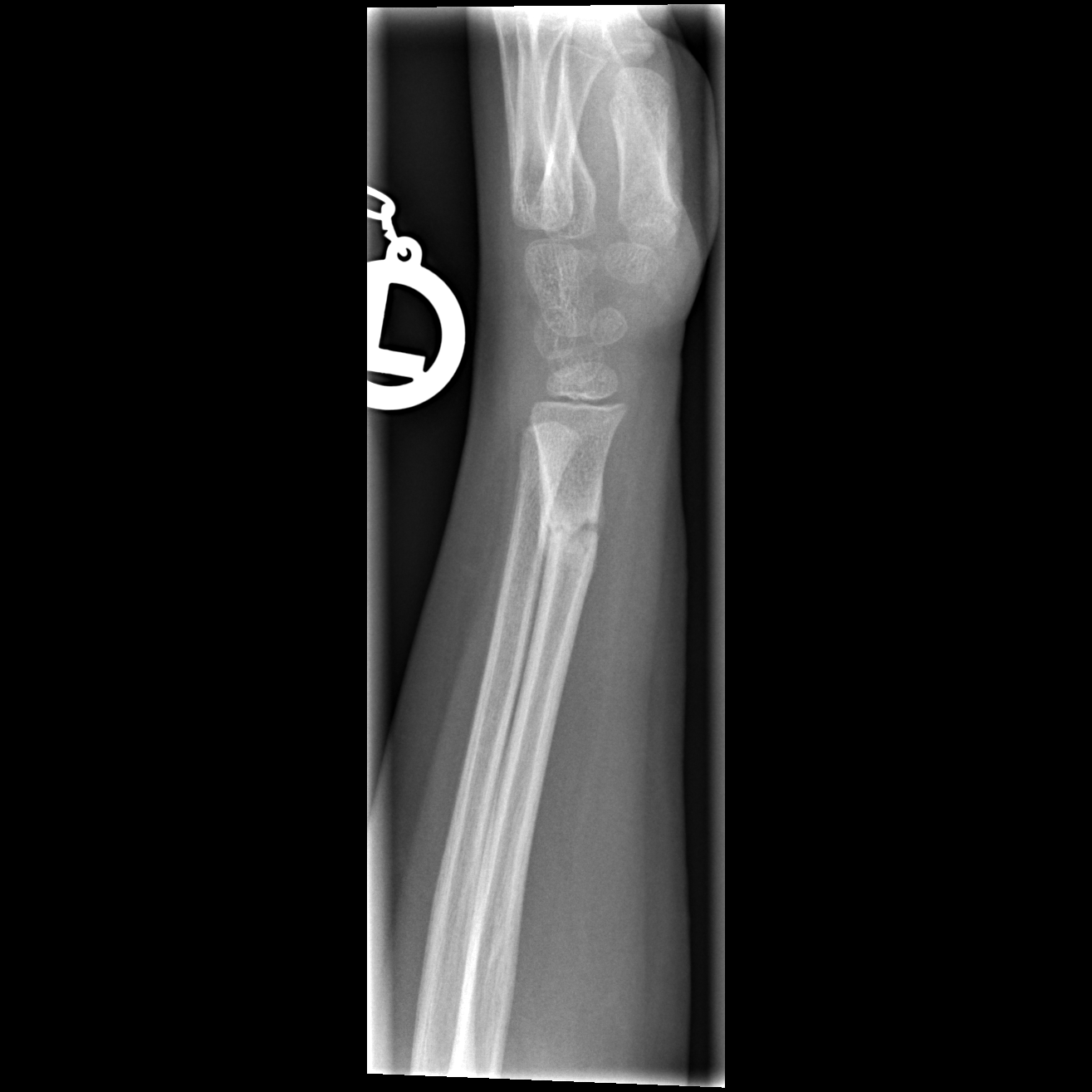

Lateral projection; L wrist plain film; 5.6y F; follow-up
Fracture: [x1=534, y1=499, x2=608, y2=563] [x1=513, y1=449, x2=570, y2=497]
Osteopenia: present